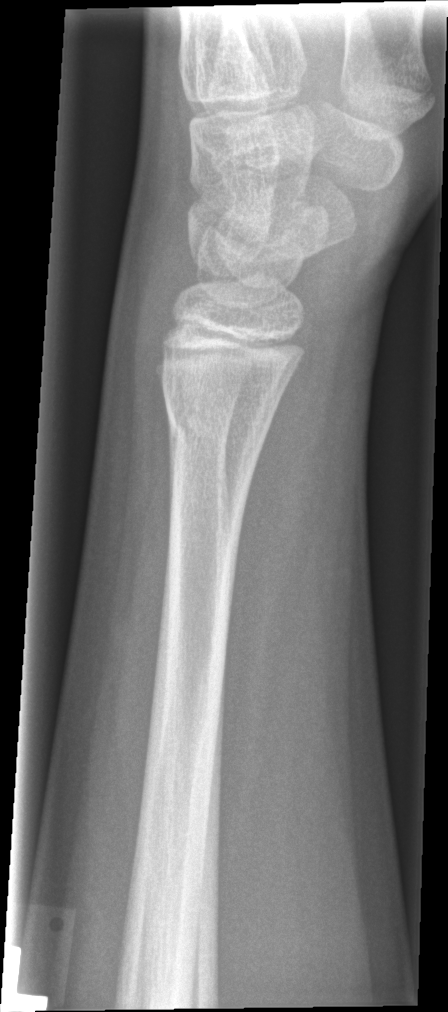 Left plain radiograph of the wrist; lateral view; girl, 10.9 yo; image width 64.5 mm:
Bone fracture — [161, 385, 272, 471].